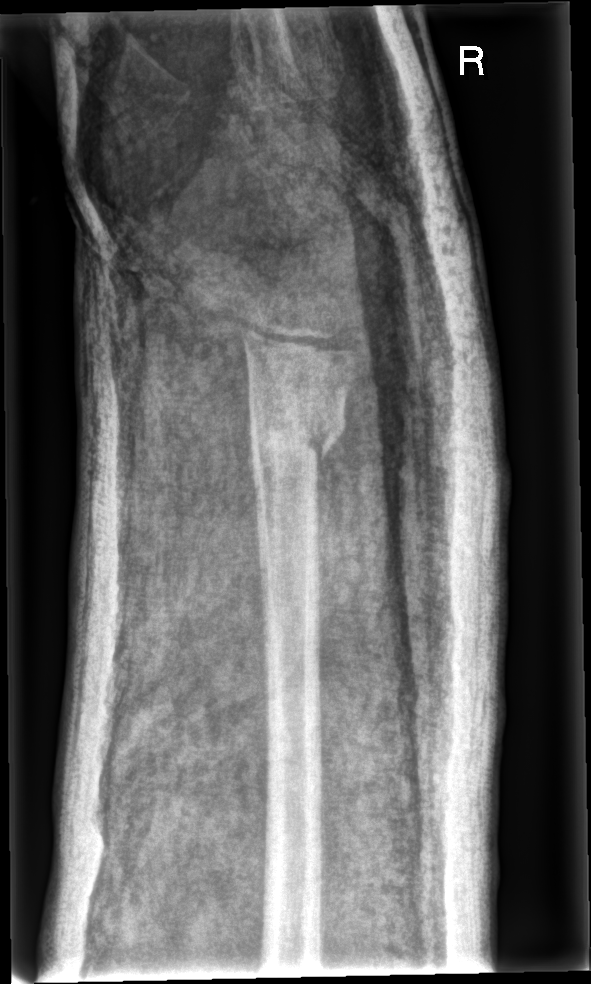

Lat view | right wrist plain radiograph of the wrist | detector: Siemens | 591 x 984 px.
fracture = 1 @ 243,393,352,488